Left wrist X-ray · lat projection · 11.1-year-old male · imaged through cast: 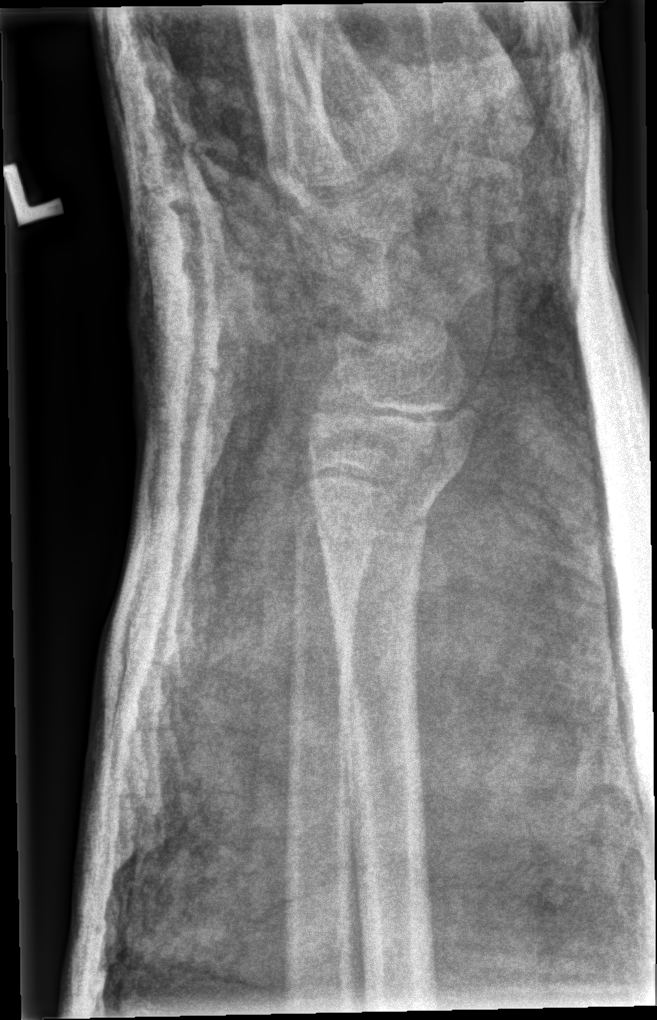 {
  "ao": "23r-M/3.1; 23u-E/7",
  "fracture": "bbox(303, 434, 475, 565)"
}